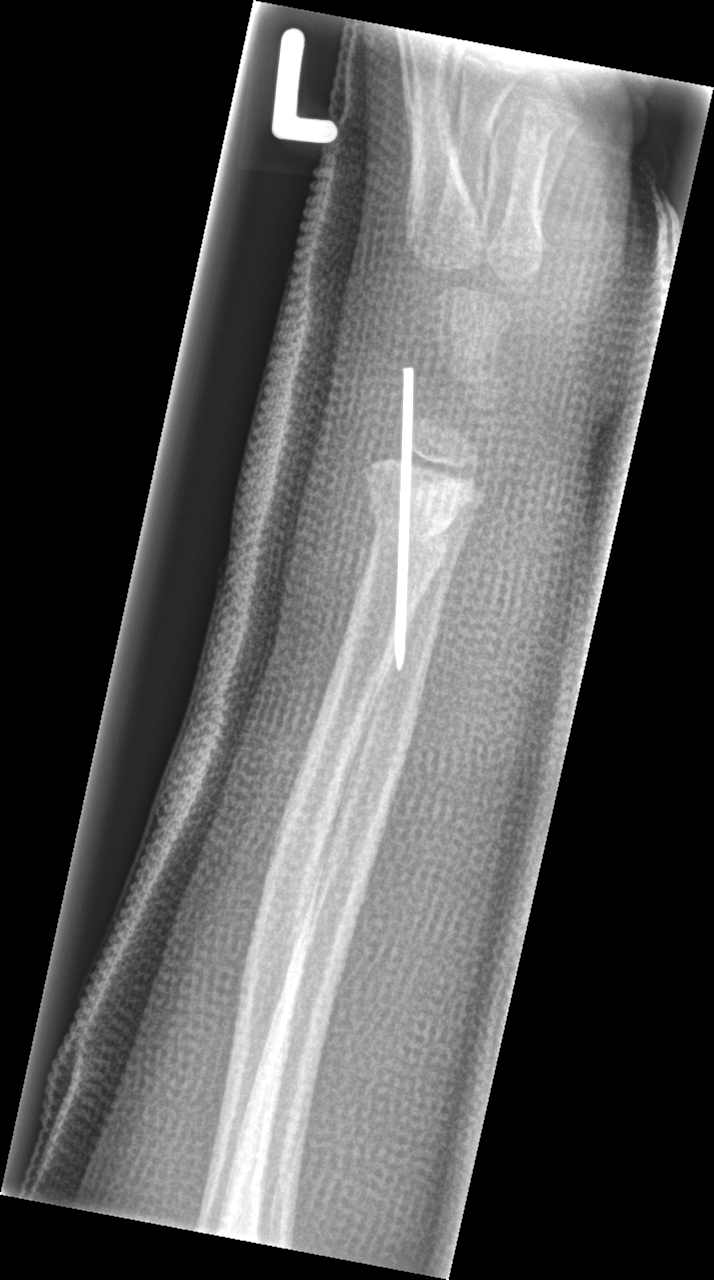 Lat view | left plain radiograph of the wrist | male, 5.8 yo | cast present | 102.8 mm image width | 714 by 1280 pixels —
- Metallic implant identified at (389, 360, 417, 679).
- AO/OTA classification: 23r-M/3.1; 23u-M/2.1.
- Bone fracture identified at (365, 494, 453, 563).